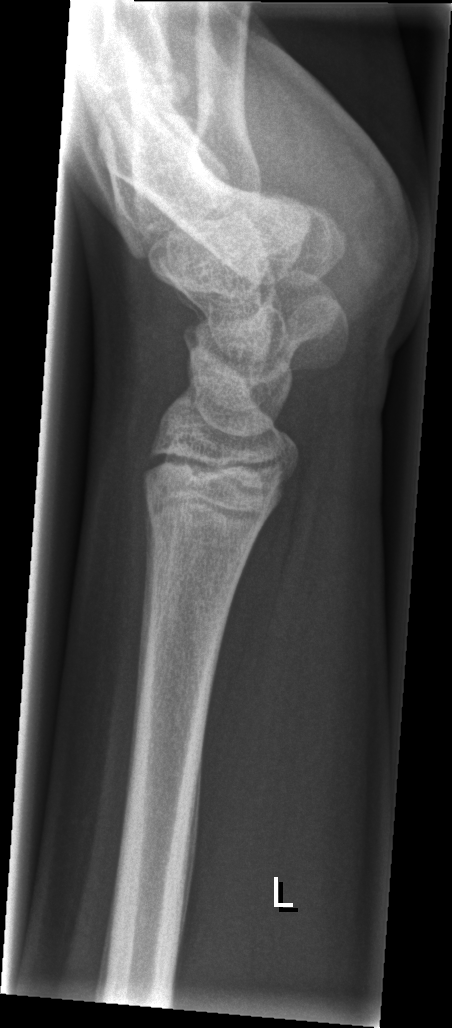
L wrist radiograph, lateral view, diagnosis uncertain —
{
  "ao": "23r-M/2.1",
  "fracture": "1 @ (140, 486, 267, 570)"
}